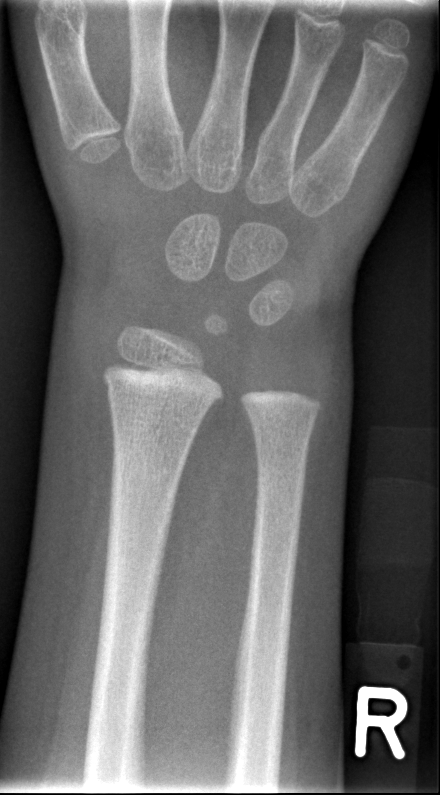 AP view · right plain radiograph of the wrist · equivocal findings:
Fx = none labeled